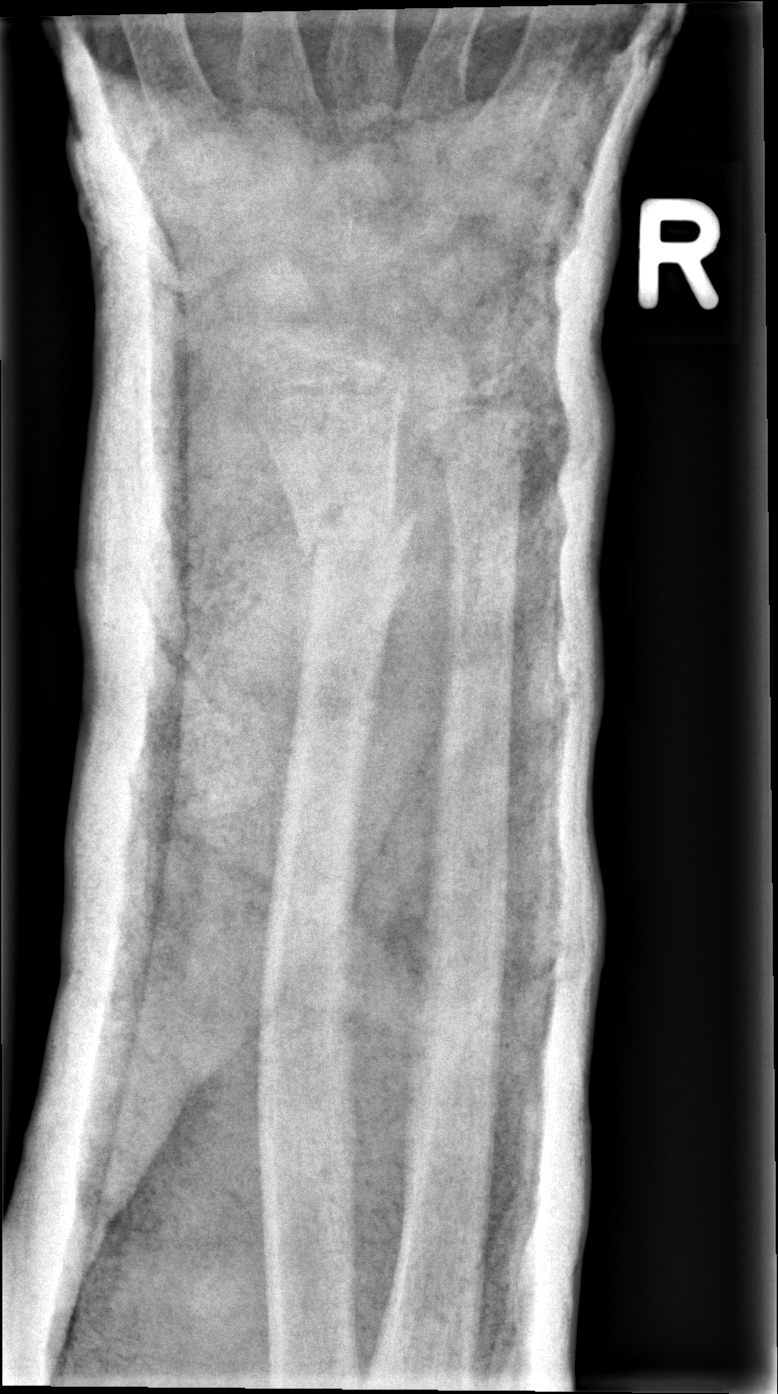

R wrist XR; PA.
AO/OTA: 23r-M/3.1
fracture: bbox(289, 479, 422, 577)